R plain radiograph of the wrist, lateral projection, female, 10.3 yo:

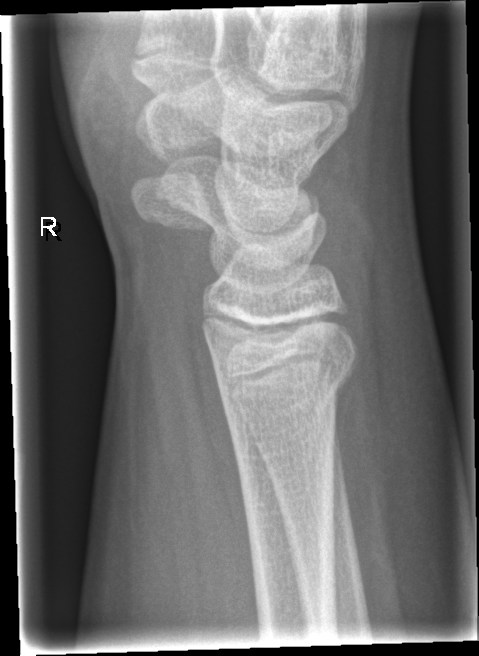 {"fracture": "1 @ [x1=206, y1=337, x2=362, y2=423]", "ao": "23r-M/2.1"}